Lateral view; R wrist radiograph; follow-up study 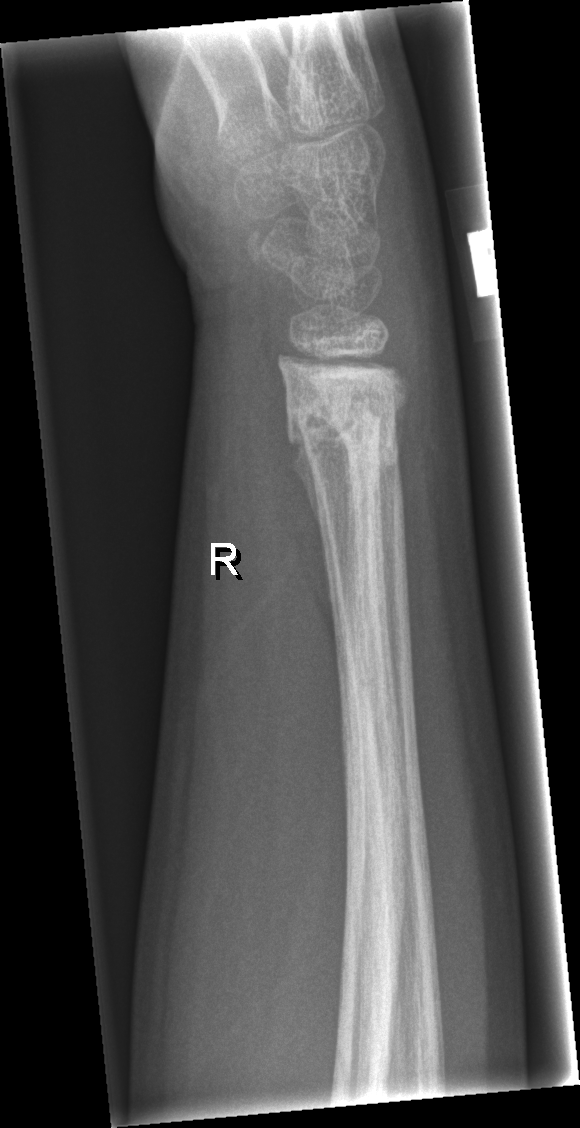
• Bounding boxes in image-pixel xyxy.
• One Fx at 275,369,411,462.
• AO code 23r-M/3.1; 23u-M/2.1.
• Periosteal new bone: 293,441,331,606.